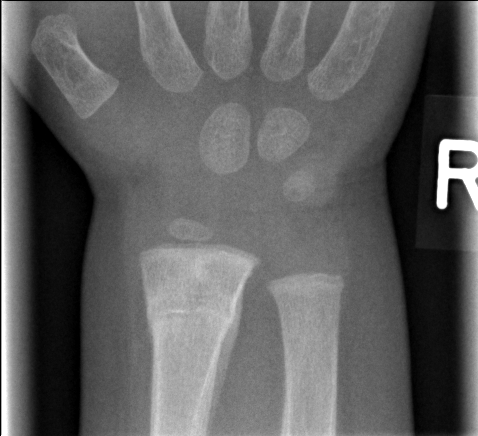

Rt wrist XR · frontal view · detector: Siemens:
{"ao": "23r-M/3.1", "fracture": "1 @ (141, 292, 239, 336)", "periostealreaction": "(208, 282, 243, 436)"}